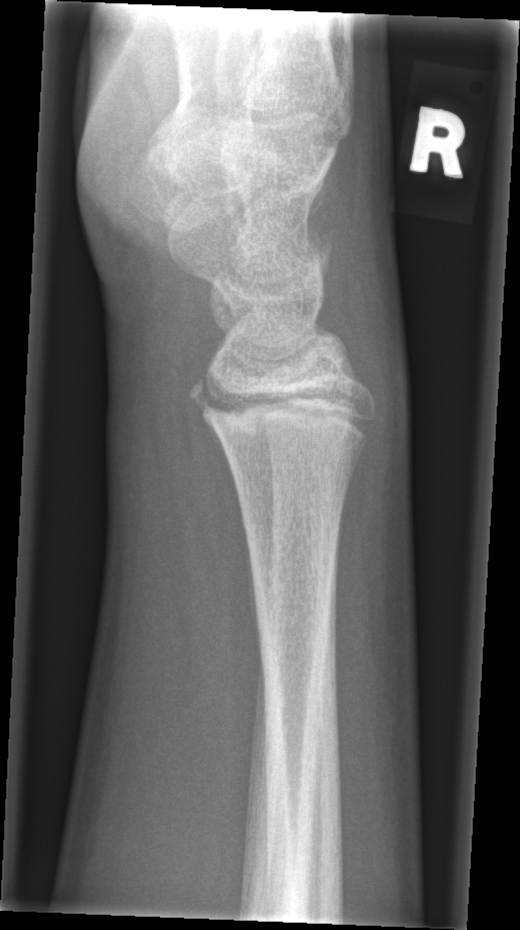
Lat projection; R plain radiograph of the wrist; 13.8y M.
fracture: 1 @ <184,369>-<363,447>
osteopenia: present